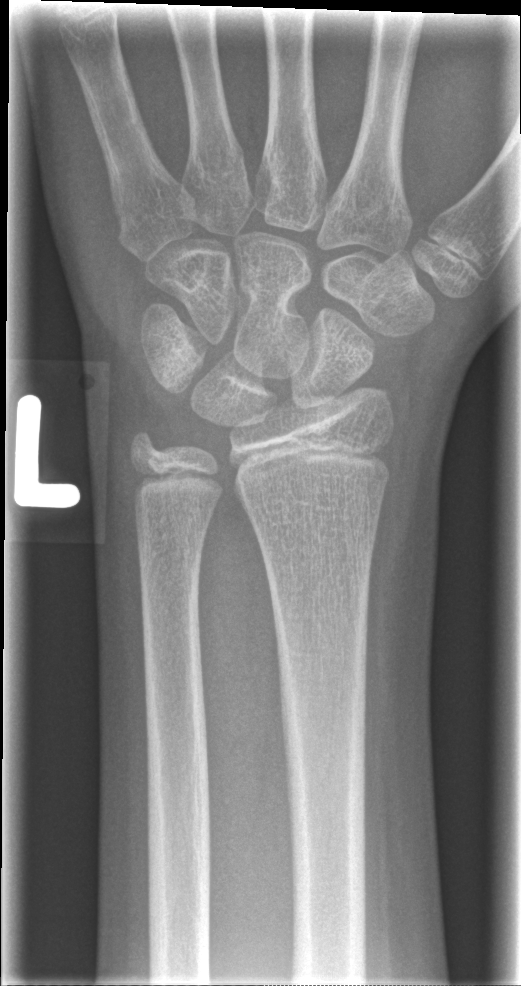 Left plain radiograph of the wrist | AP projection | pediatric patient (girl, age 10.8) | presentation radiograph
Fracture: none labeled.